AP view | Rt plain radiograph of the wrist | 13.2y M | follow-up.

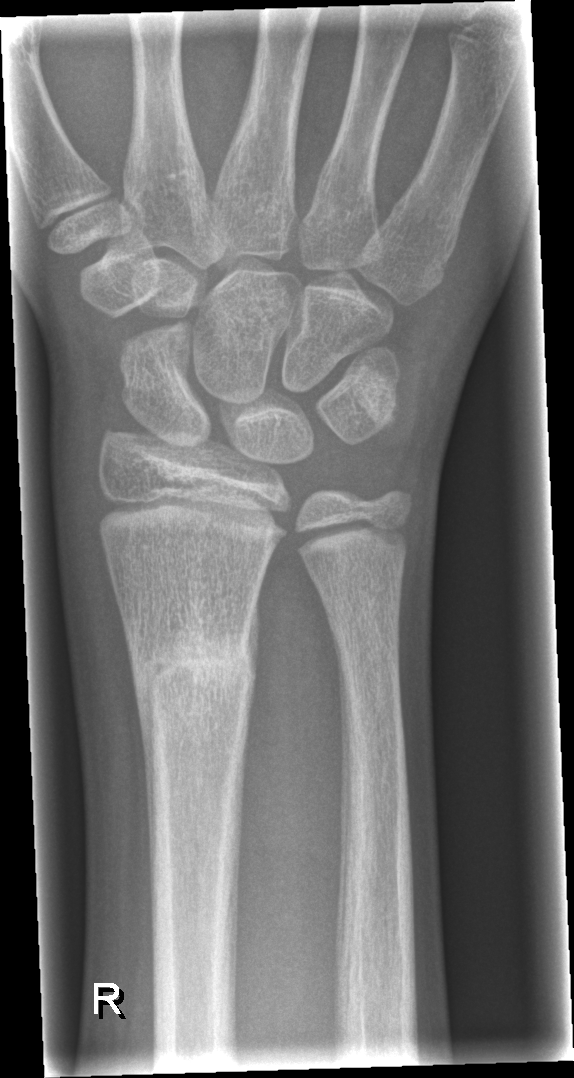

Findings: (bounding boxes in image-pixel xyxy) Two periosteal thickening at bbox(128, 640, 161, 956), bbox(241, 594, 262, 729). Osteopenic. AO code 23r-M/3.1; 23u-M/2.1. Fracture: bbox(126, 595, 261, 820).